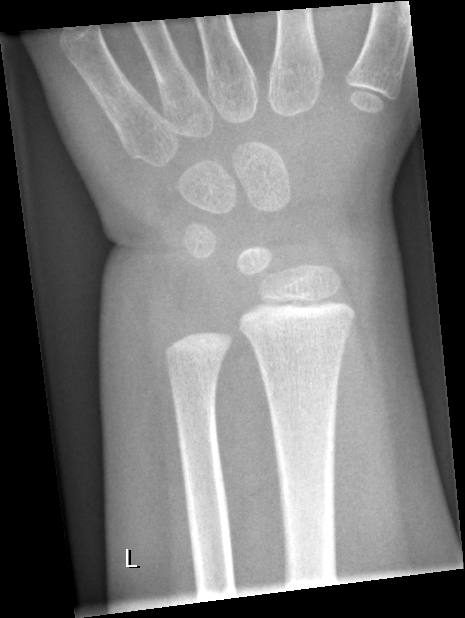
PA/AP | left wrist plain radiograph of the wrist | 465 by 618 pixels
Q: Fracture present?
A: No fracture labeled